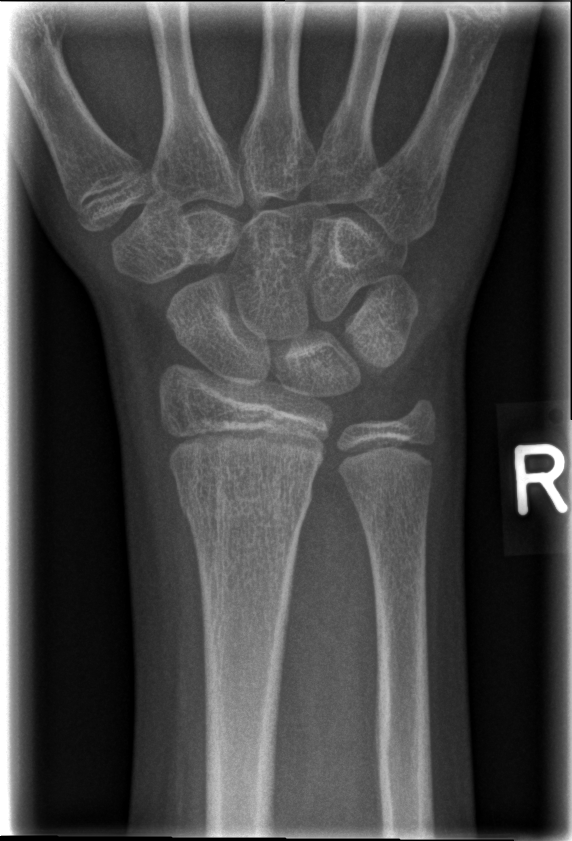

PA view | Rt plain radiograph of the wrist | 572 x 841 px —
Findings: Bone fracture identified at <173,467>-<317,528>. AO code 23r-M/2.1.